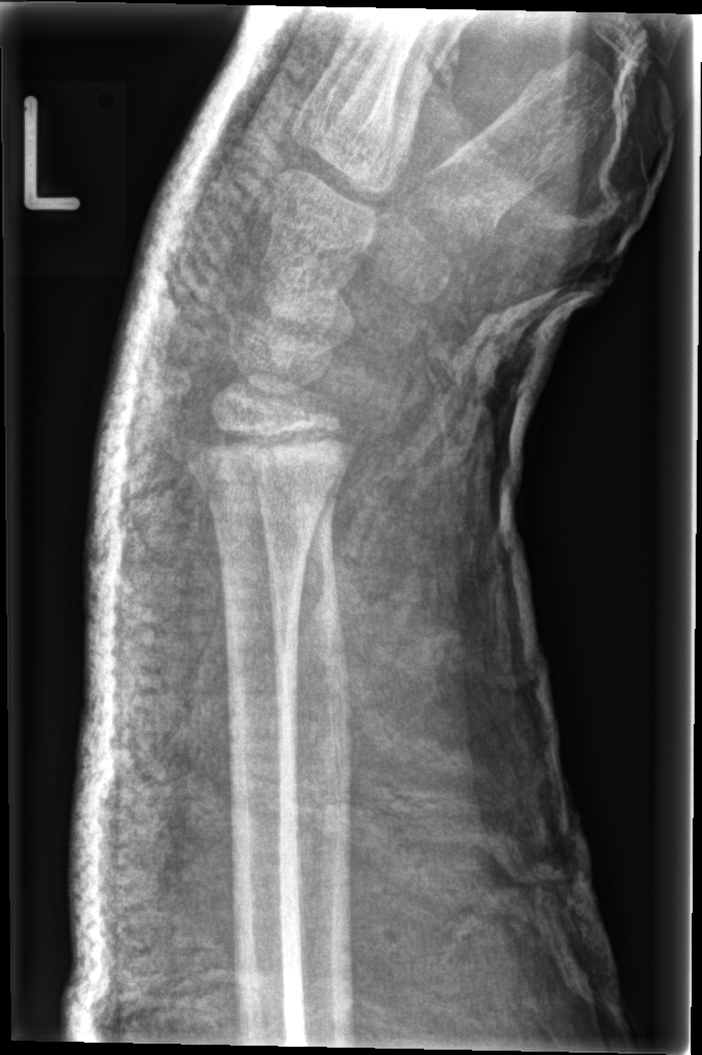 L wrist XR; lateral; in cast; 702 x 1055 px.
Fx identified at [x1=183, y1=425, x2=349, y2=516].